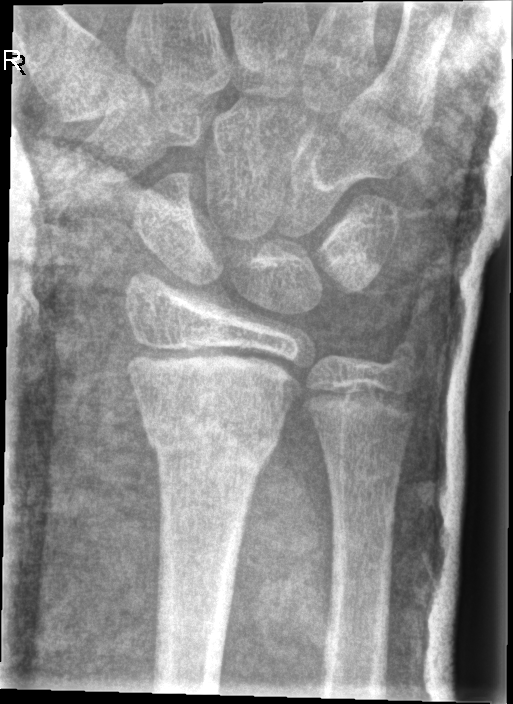

Right wrist plain film | posteroanterior | follow-up study | cast present | Siemens
• Bounding boxes in image-pixel xyxy.
• AO code 23r-M/3.1; 23u-E/7.
• Fracture identified at bbox(143, 409, 286, 470) bbox(375, 332, 424, 382).